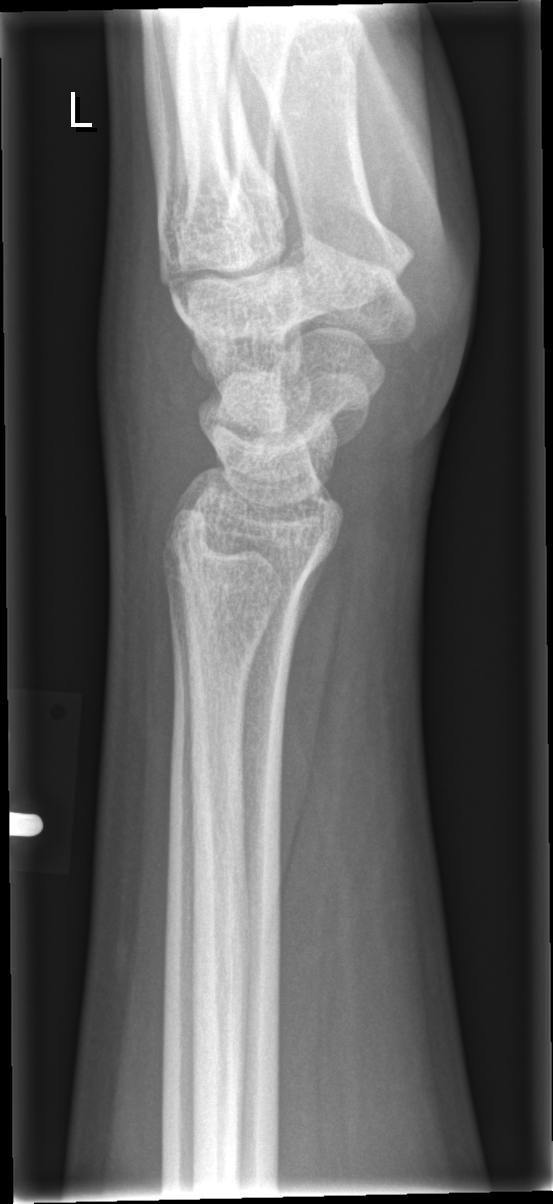

Lateral projection | left wrist XR | male, 16.5 yo | Siemens:
• AO code 72B(c).
• Soft-tissue swelling identified at [93, 259, 215, 559].
• Fx present but not clearly seen in this view.